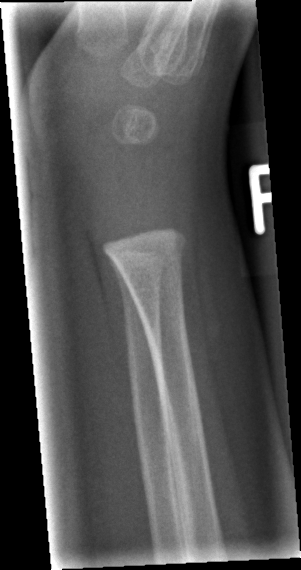
Lat projection · right pediatric wrist radiograph · age 1.7 y, boy · diagnosis uncertain:
Fx: none.